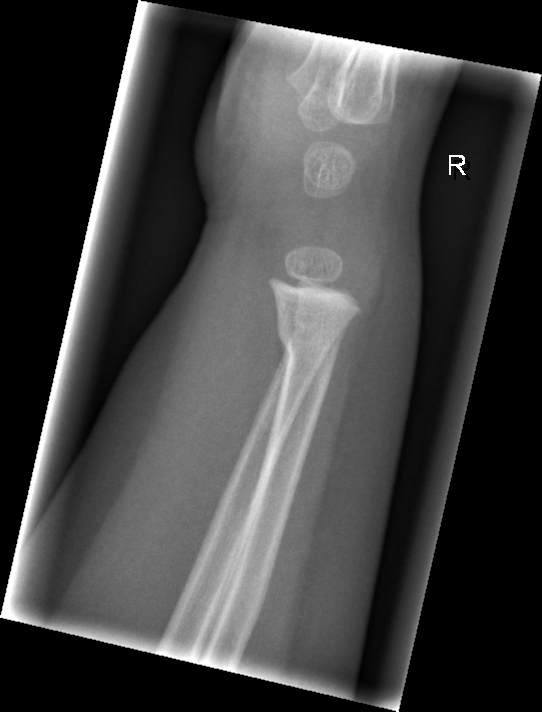

Right wrist radiograph | lat projection | index exam | 542 by 712 pixels —
(boxes as x1,y1,x2,y2 (top-left / bottom-right, pixel units))
Q: Locate any fractures.
A: Fracture — (273, 313, 345, 373)
Q: AO code?
A: Fracture classified AO/OTA 23-M/2.1